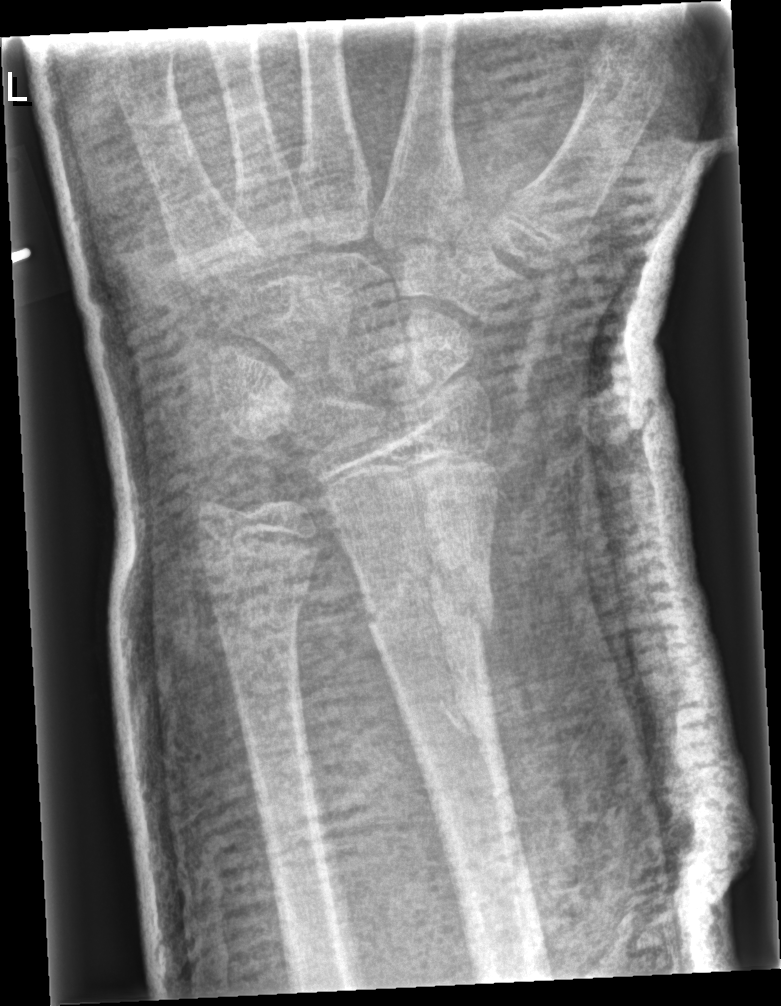
L plain radiograph of the wrist · PA view · cast in situ · 112.5 mm image width
Fracture classified AO/OTA 23r-M/3.1; 23u-M/2.1.
Fracture: [360, 585, 499, 644], [207, 575, 310, 621].